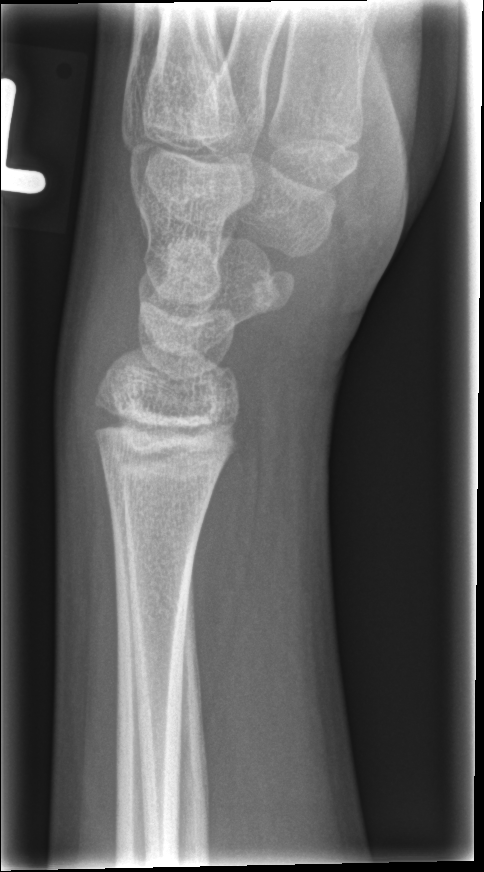

Left pediatric wrist radiograph | lateral view | presentation radiograph | image width 69.7 mm
Bone fracture = none labeled